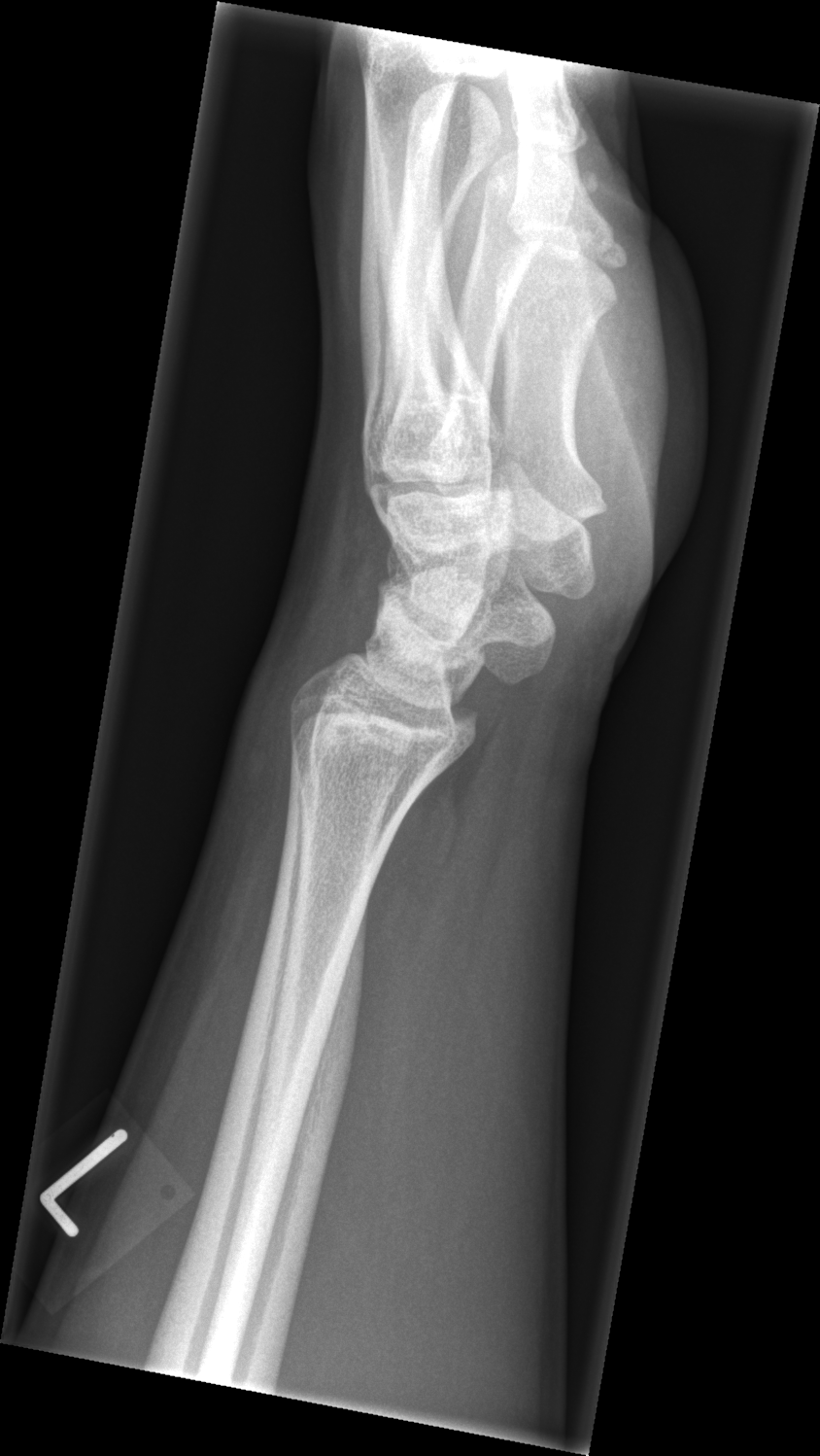 L pediatric wrist radiograph · lat
• Fx: none.